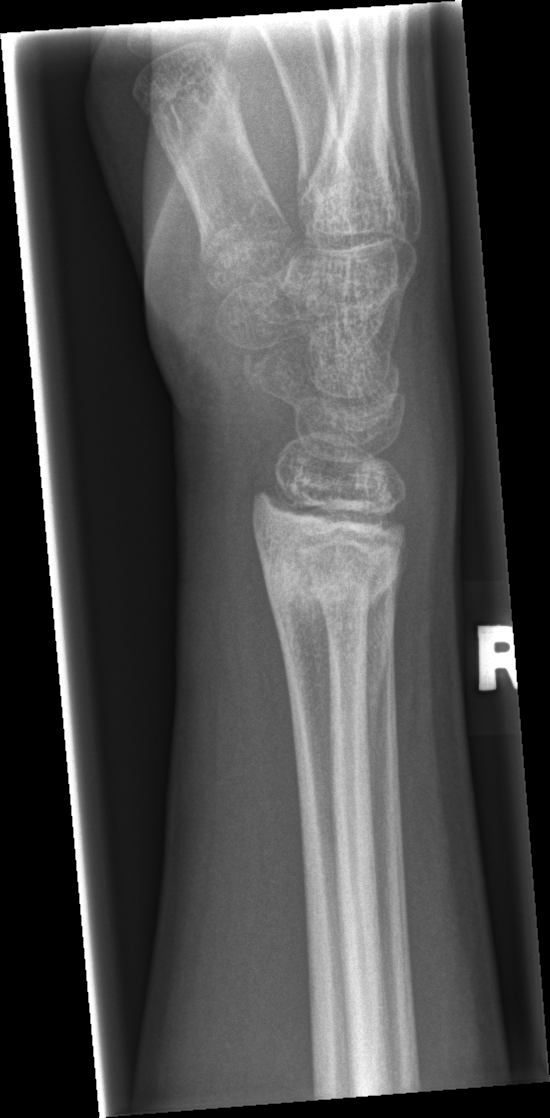
Right wrist radiograph | lat | 10.4-year-old boy | subsequent exam | image size 550x1118:
{"_coords": "pixel coordinates, top-left origin, xyxy", "osteopenia": "present", "ao": "23r-E/2.1; 23u-E/7", "fracture": "1 @ 251,505,406,611", "periostealreaction": "362,536,407,837"}